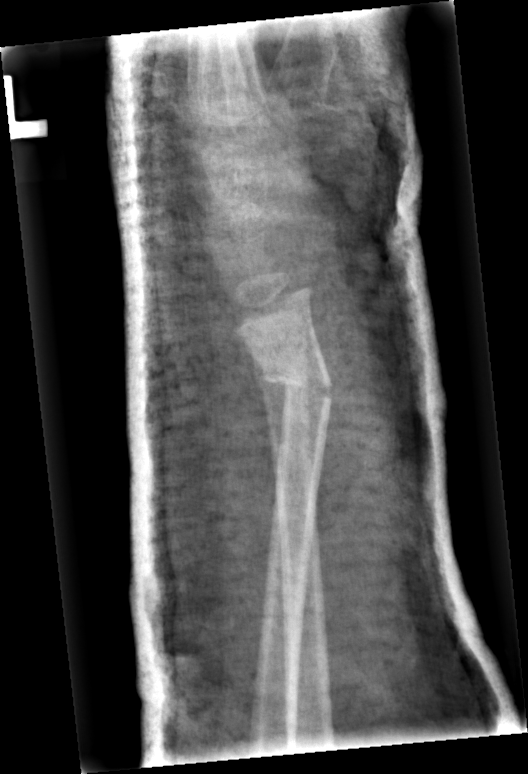 L pediatric wrist radiograph, lat, 528 by 774 pixels.
Fracture: 1 @ [x1=254, y1=360, x2=337, y2=407]